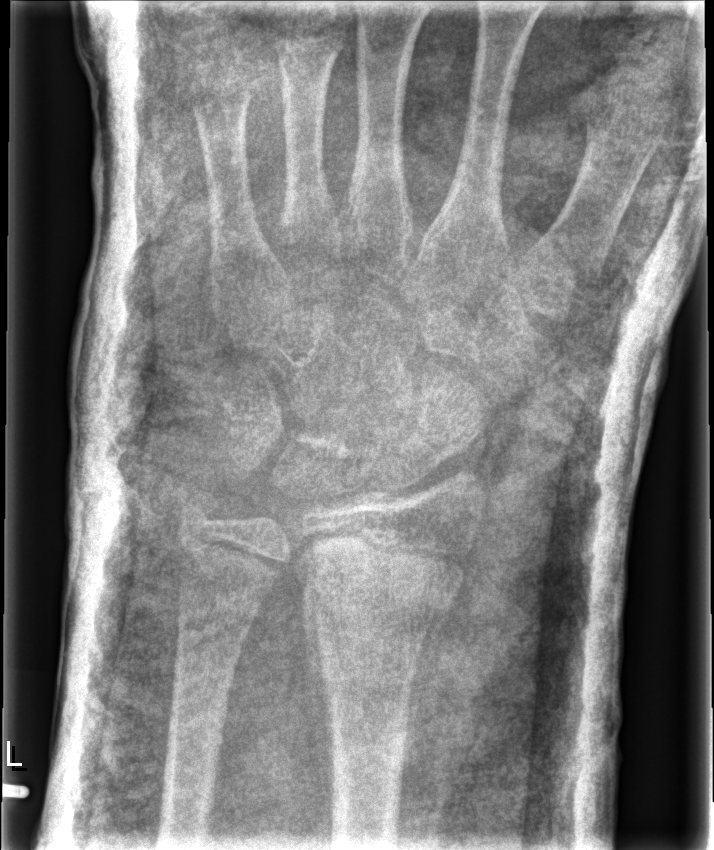 PA view; L wrist XR; cast present; 714 by 850 pixels —
Findings: (coordinates are [x1, y1, x2, y2] in image pixels) AO/OTA classification: 23r-M/3.1. One bone fracture at [x1=297, y1=573, x2=465, y2=647].